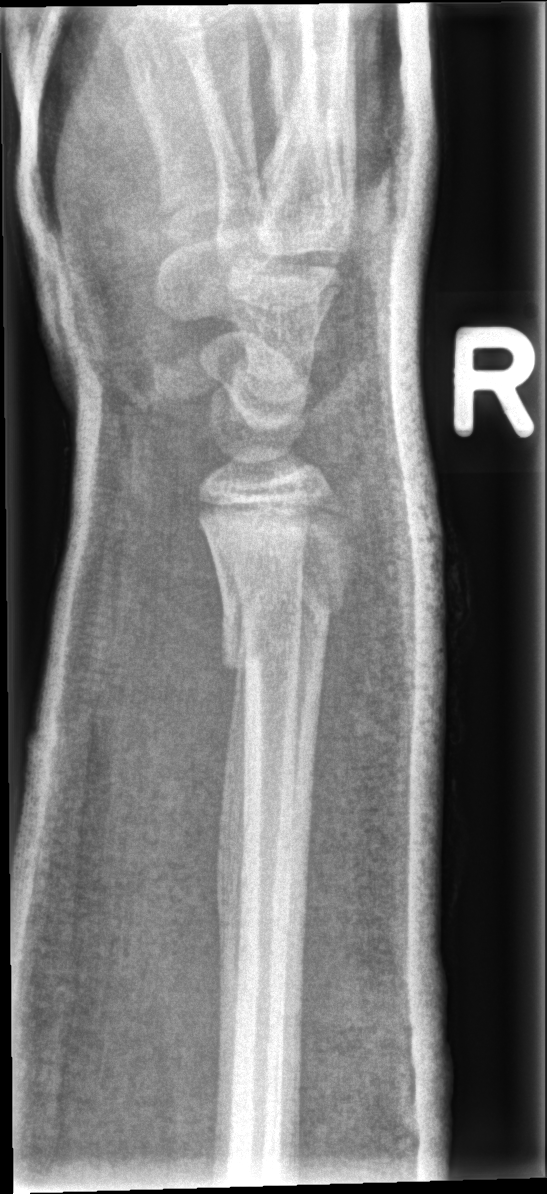 Lateral, R pediatric wrist radiograph, 12.8y M, subsequent exam —
- Boxes as x1,y1,x2,y2 (top-left / bottom-right, pixel units).
- One fracture at bbox(219, 578, 332, 683).